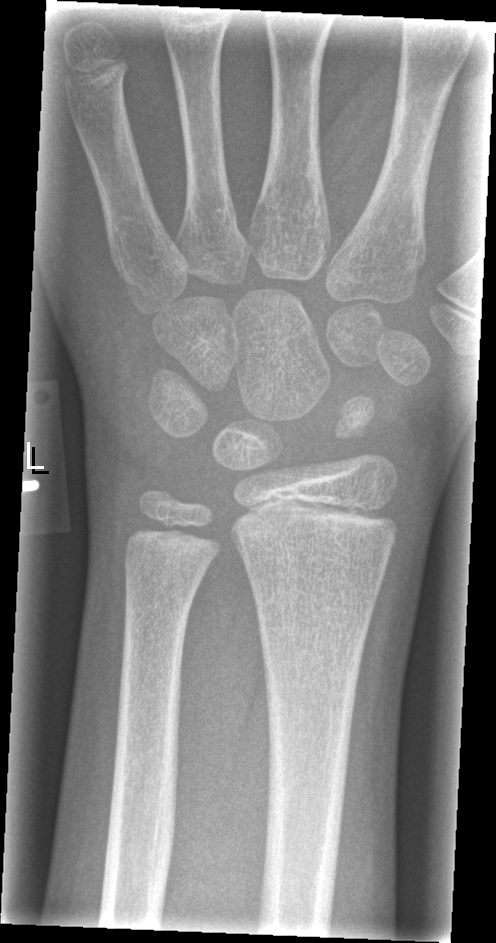 Posteroanterior view | left wrist XR:
  fracture: none labeled